L wrist radiograph | lat view | 15.3-year-old boy | 548 x 856 px. 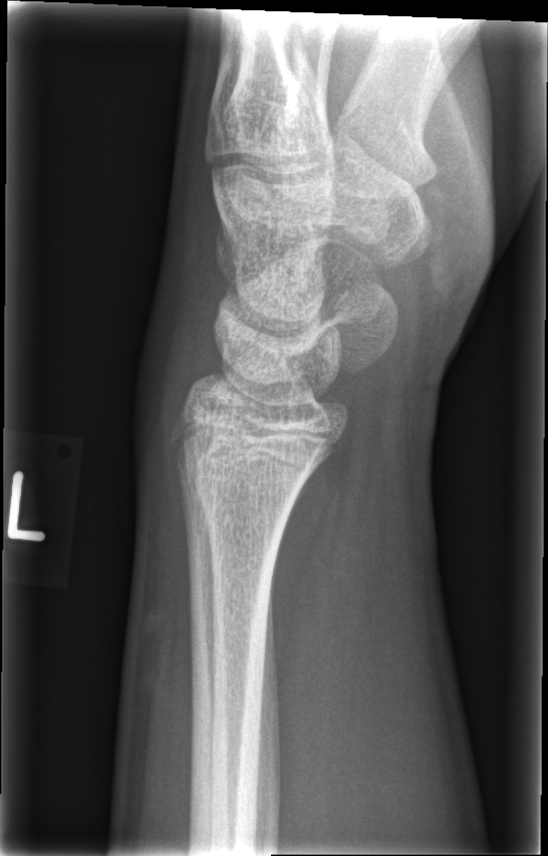
bone fracture: none labeled